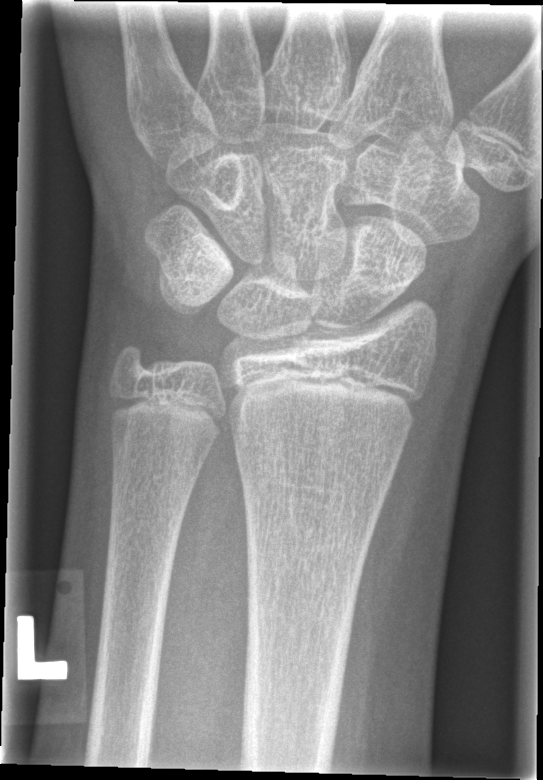

Frontal projection · Lt wrist X-ray · 11.1-year-old female
- No fracture annotation.